Left wrist pediatric wrist radiograph · AP view · 10.5y M · follow-up —
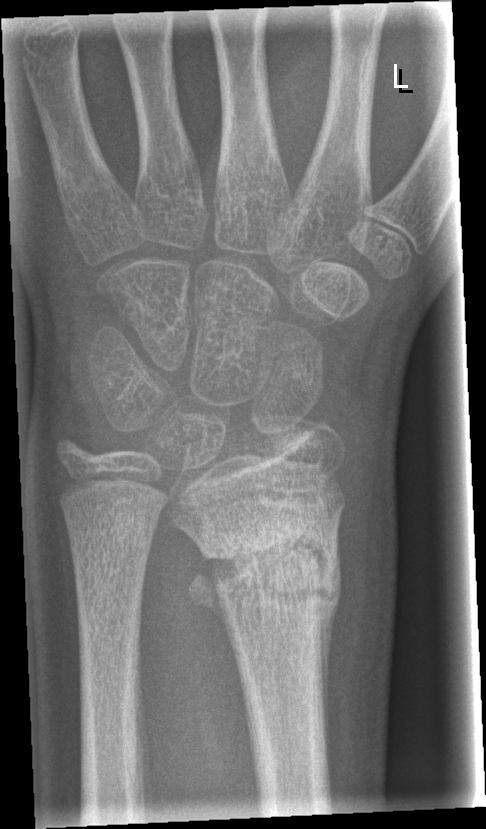

{
  "ao": "23r-M/3.1; 23u-M/2.1",
  "fracture": "199,512,342,617",
  "periostealreaction": "313,521,343,773\n  190,555,232,625",
  "osteopenia": "present"
}